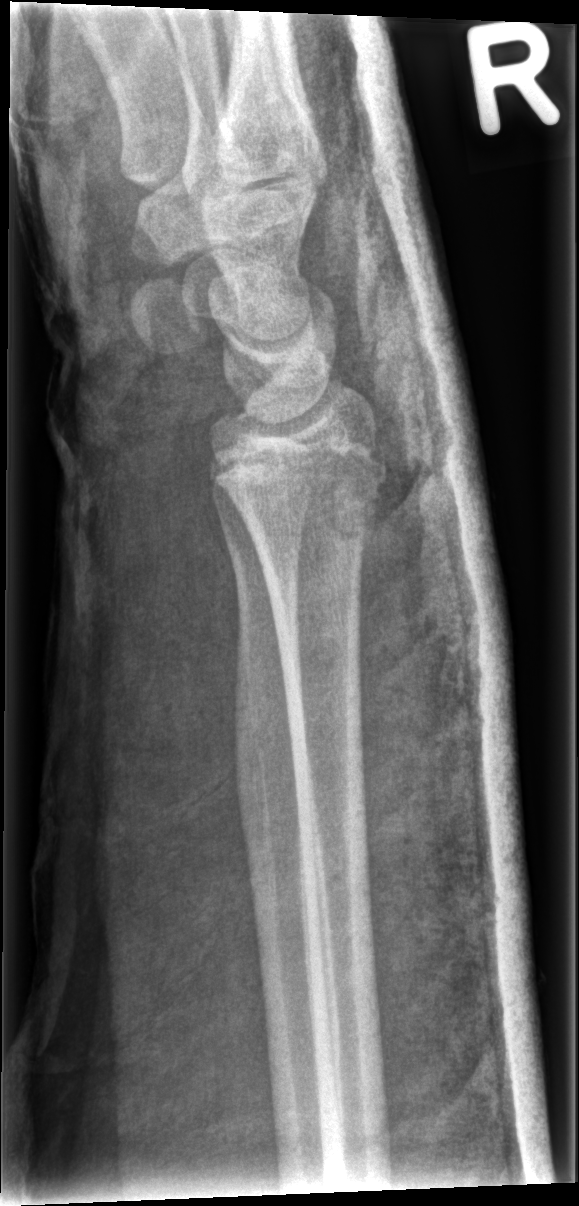
Right wrist pediatric wrist radiograph, lateral projection, girl, 16.4 yo, image 83.4 mm wide
Bone fracture — (left=242, top=427, right=393, bottom=552).